Left wrist X-ray; posteroanterior.
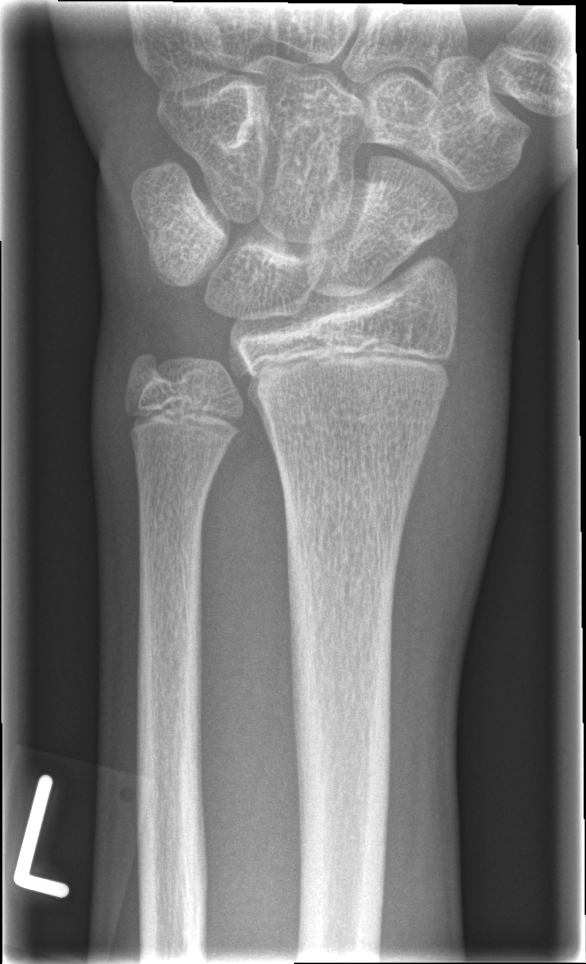 No fracture bounding box. Soft-tissue swelling: [379, 244, 522, 681].